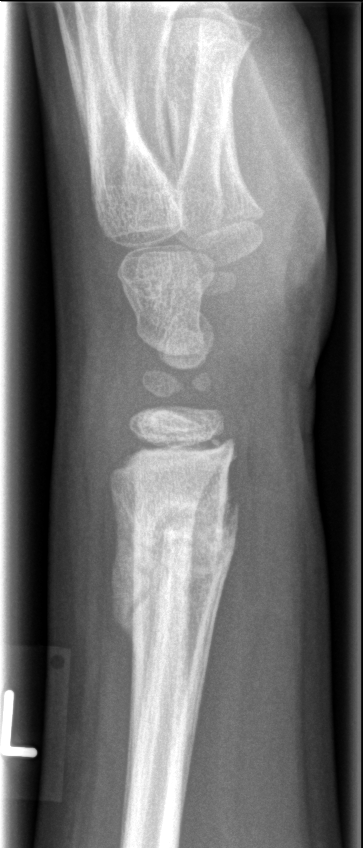
Lat projection · left plain radiograph of the wrist · follow-up study.
Coordinates are [x1, y1, x2, y2] in image pixels.
One fracture at [x1=109, y1=502, x2=242, y2=566].
Periosteal new bone — [x1=107, y1=487, x2=133, y2=655] [x1=222, y1=475, x2=240, y2=570].